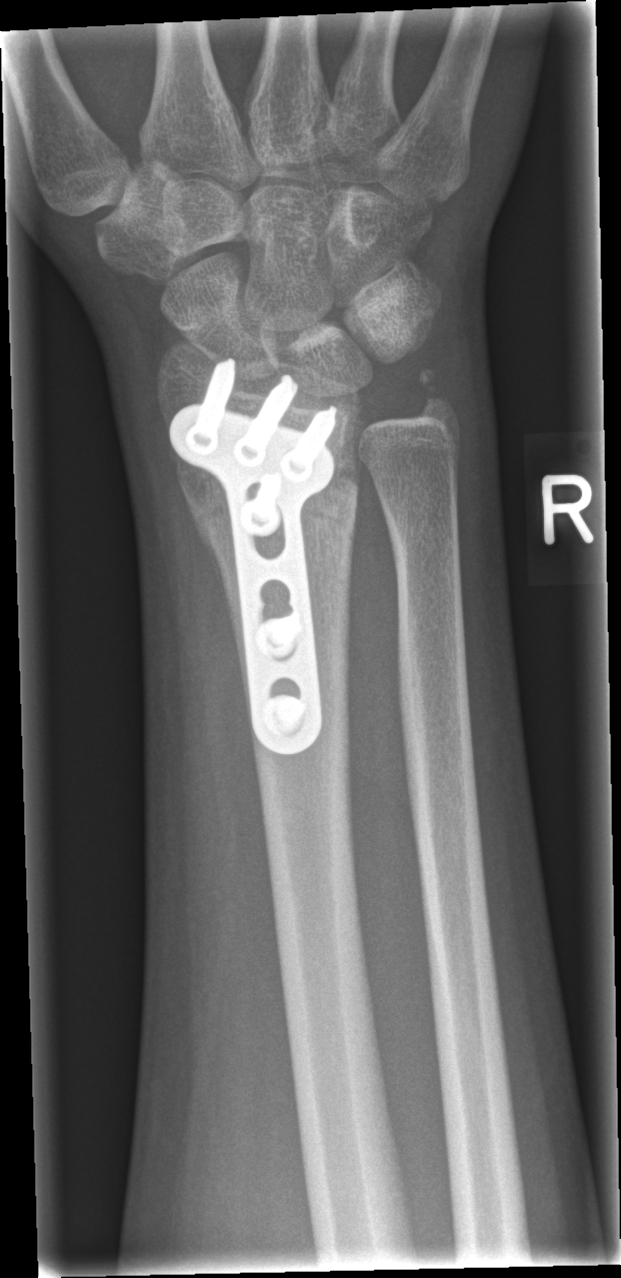

Posteroanterior view · right wrist pediatric wrist radiograph · female, 16.7 yo.
Bone fracture identified at [x1=191, y1=449, x2=363, y2=561] [x1=406, y1=362, x2=464, y2=442]. Fracture classified AO/OTA 23r-M/3.1; 23u-E/7. Hardware — [x1=171, y1=361, x2=341, y2=750].